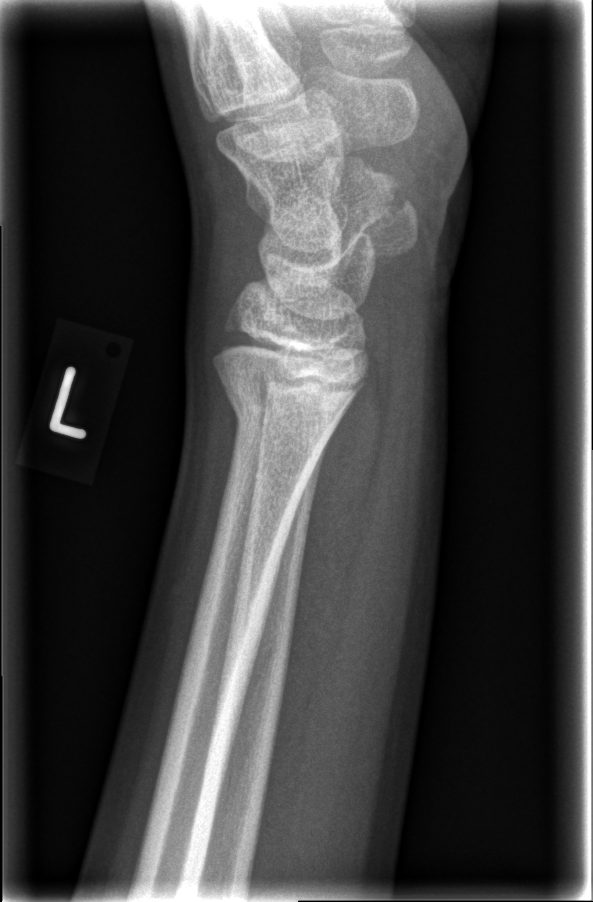

Lat view, L plain radiograph of the wrist, age 12.2 y, boy
Fx: 1 @ <210,353>-<351,457>
pronator sign: <260,365>-<384,802>
AO code: 23r-M/3.1; 23u-E/7